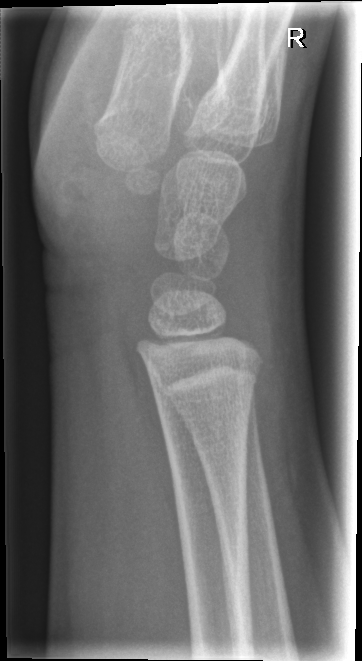
Rt wrist X-ray; lat.
FINDINGS: No fracture bounding box.